Right wrist X-ray, lateral view, follow-up, in cast —

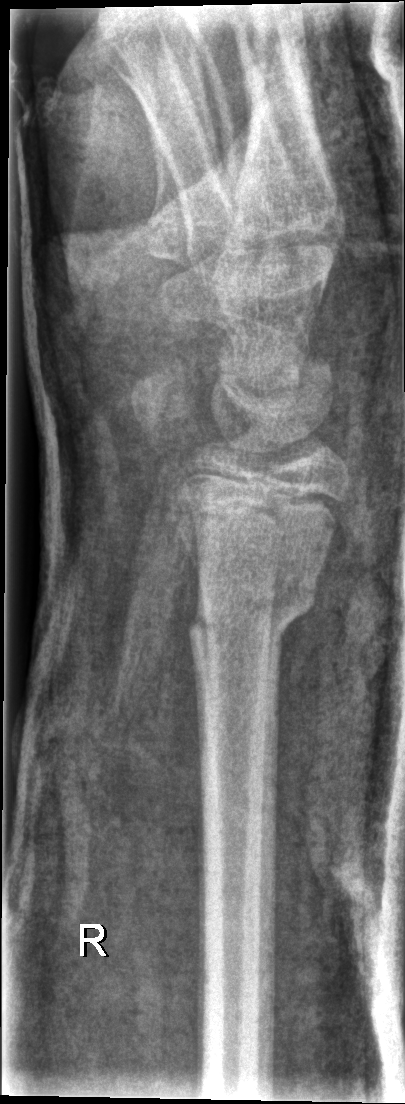   # boxes as x1,y1,x2,y2 (top-left / bottom-right, pixel units)
  ao: 23r-M/3.1
  fracture: [184, 583, 318, 647]